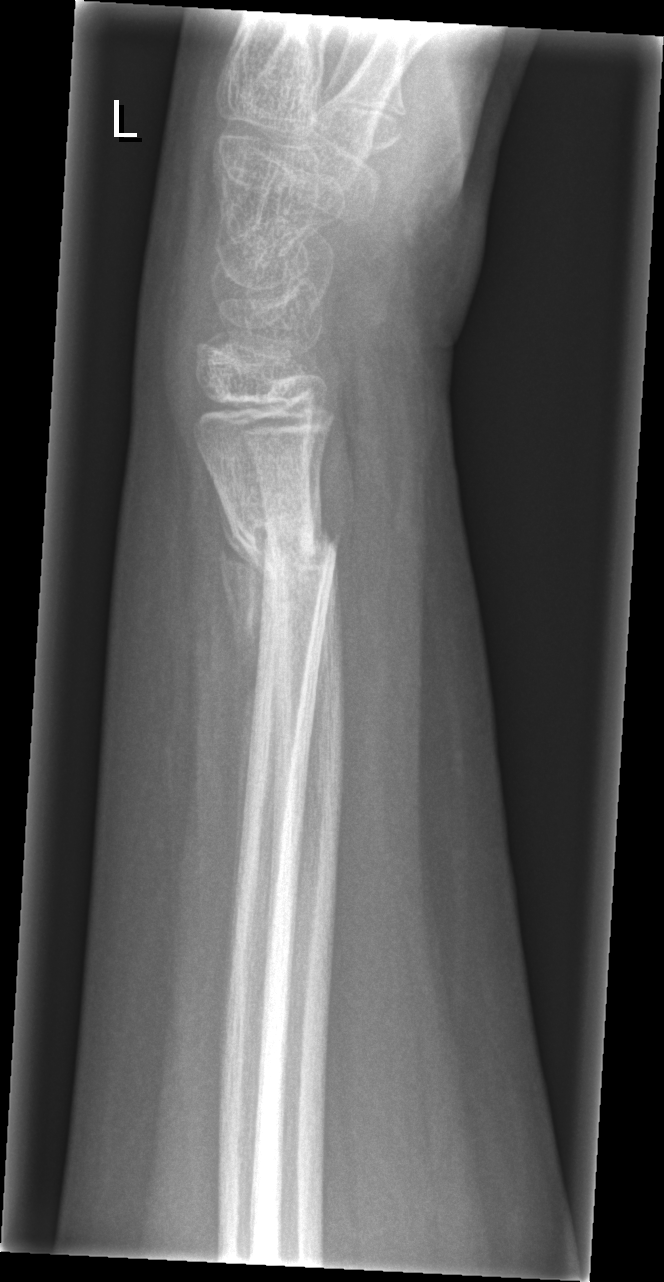

Lt wrist XR, lat, 664 by 1282 pixels.
• Coordinates are [x1, y1, x2, y2] in image pixels.
• Periosteal thickening: <217,521>-<269,970>.
• Fx — <223,498>-<342,589>.